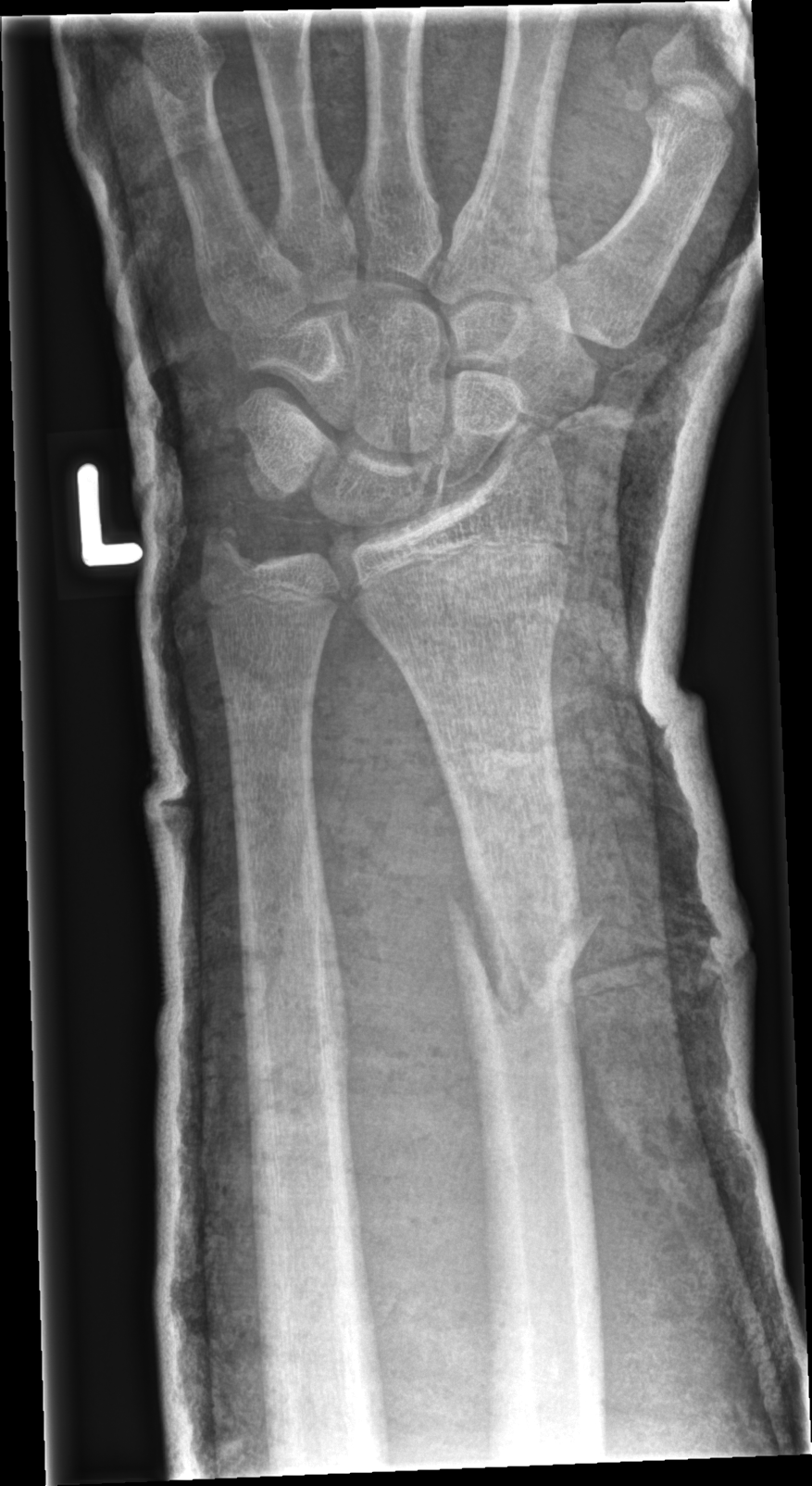 Left wrist pediatric wrist radiograph, PA/AP, cast in situ
Bone fracture: [x1=445, y1=880, x2=596, y2=1052] [x1=190, y1=500, x2=269, y2=586]